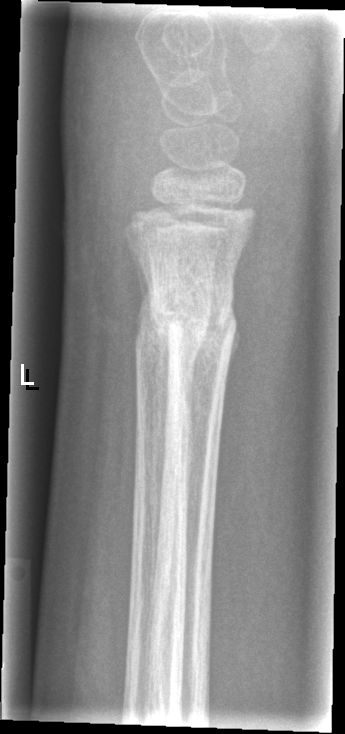
Lateral · left wrist plain film · follow-up study:
  # pixel coordinates, top-left origin, xyxy
  osteopenia: present
  ao: 23-M/3.1
  fracture: 2 @ <144,263>-<241,354>; <128,294>-<213,364>